Lateral projection; L plain radiograph of the wrist —

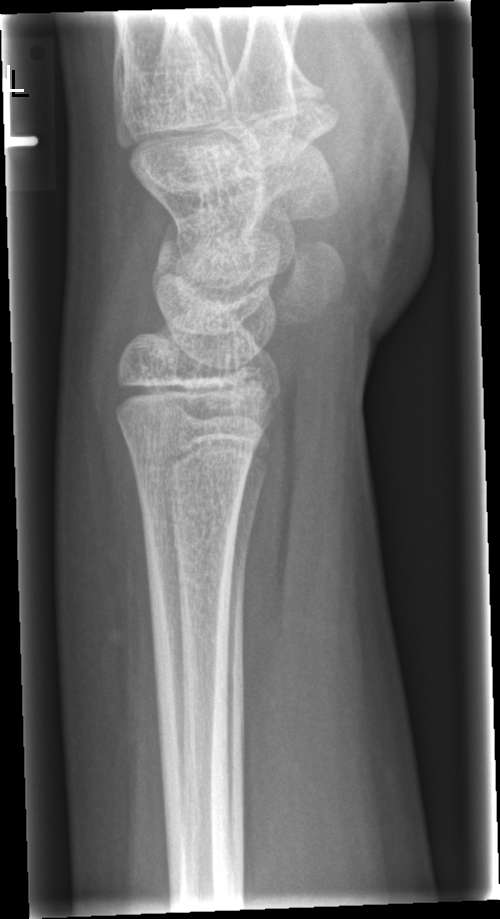

{
  "fracture": "none labeled"
}